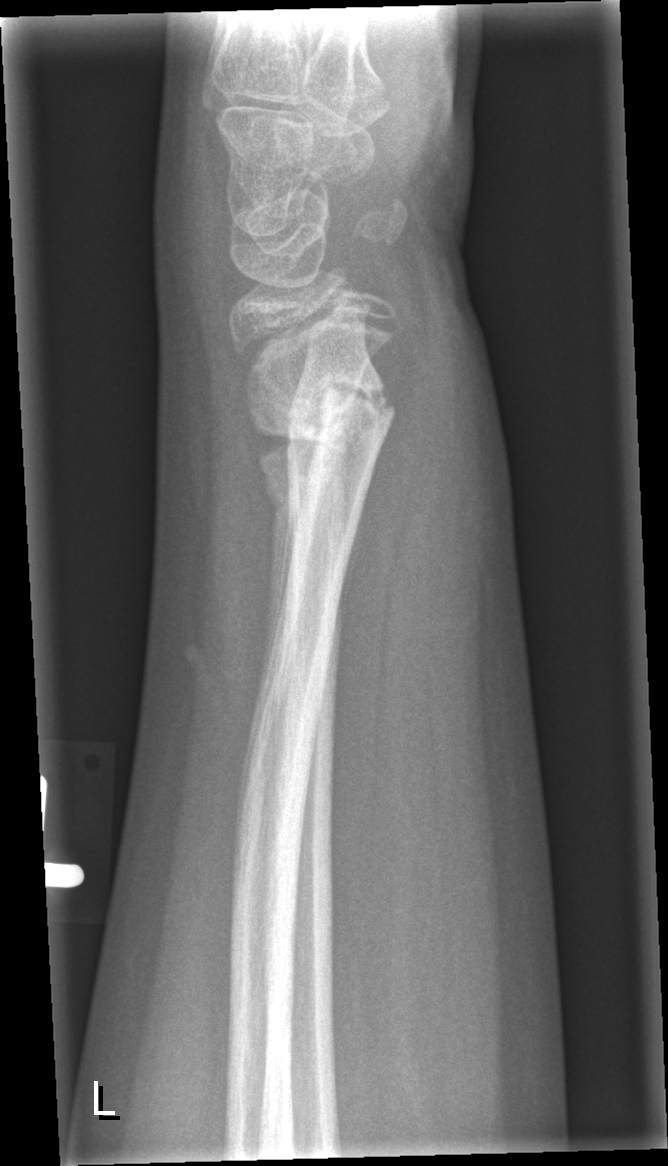
Left wrist X-ray; lat view; female, 7.9 yo
FINDINGS — Osteopenia. Fracture identified at [242, 367, 399, 472]. Fracture classified AO/OTA 23-M/3.1; 23u-E/7.